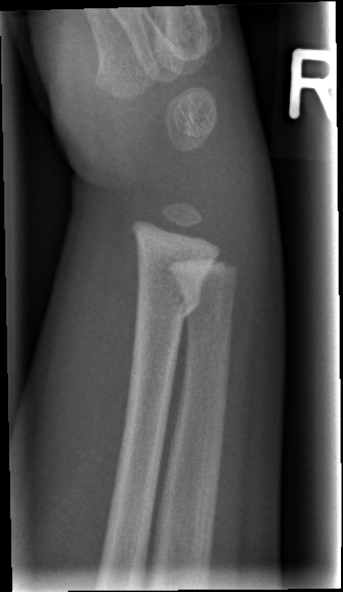

Right wrist XR; lateral; detector: Siemens; 343x592 —
Pixel coordinates, top-left origin, xyxy.
Fx identified at (132, 276, 205, 325).